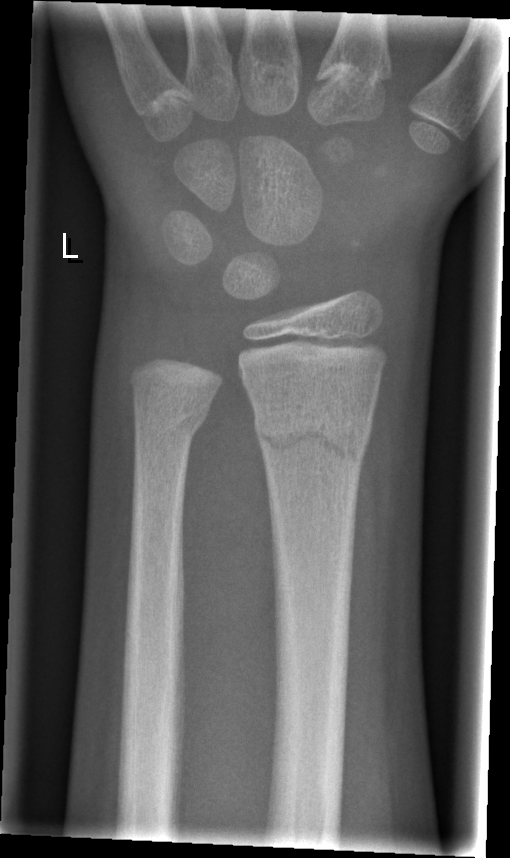

Lt wrist XR | posteroanterior projection | presentation radiograph | acquired on Siemens | image size 510x858 —
fracture: <252,402>-<374,472>; <130,393>-<212,439>
AO/OTA: 23-M/3.1